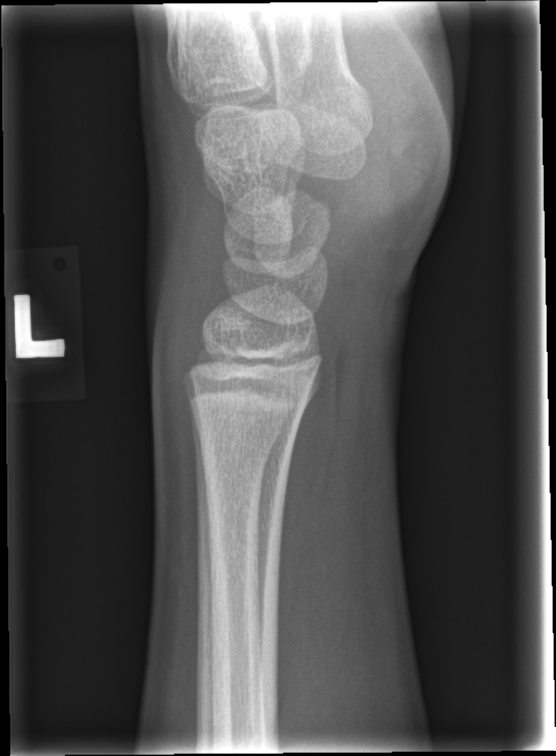
Lt wrist radiograph · lat · initial study · image width 80.1 mm —
No fracture labeled.